Lateral, R wrist X-ray, female, 8.6 yo, follow-up —

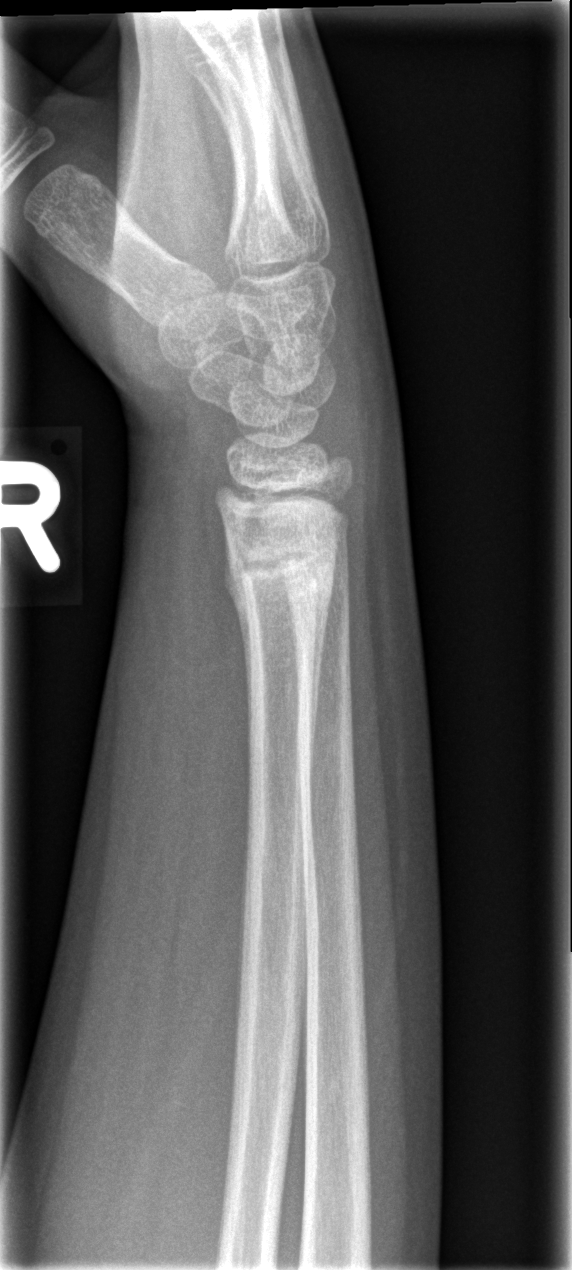

FINDINGS: (boxes as x1,y1,x2,y2 (top-left / bottom-right, pixel units)) Fracture identified at 222,536,339,621.